Rt pediatric wrist radiograph | lateral view | 8.3-year-old male | detector: Siemens | 422 by 1080 pixels. 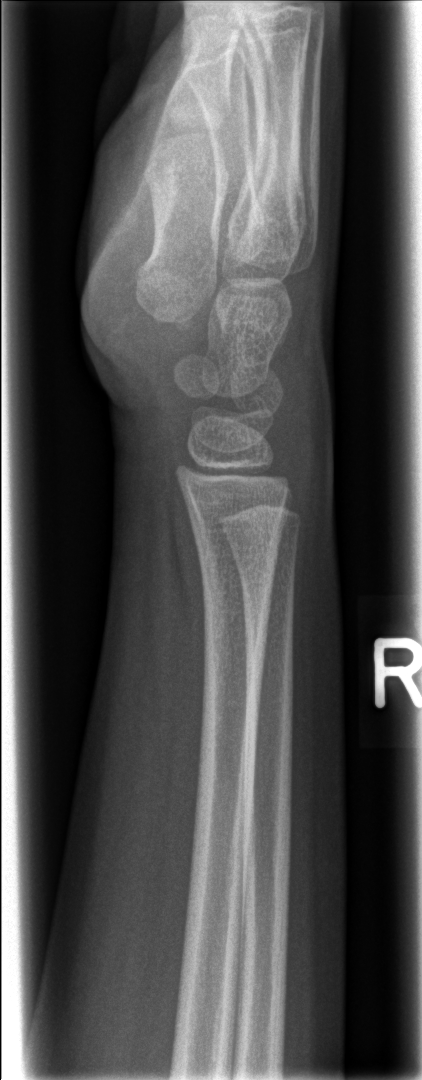

Fx: none.